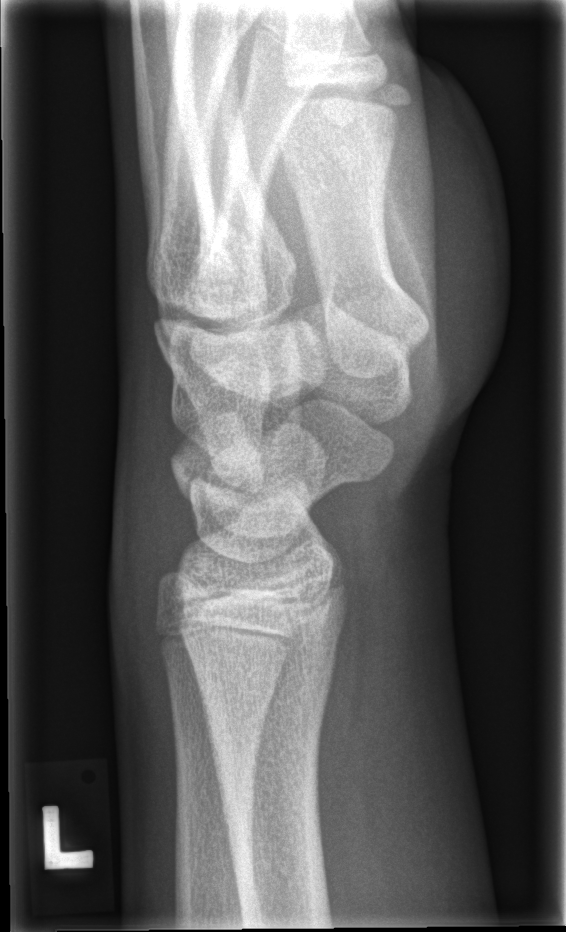
Left pediatric wrist radiograph, lateral, initial study, detector: Siemens
Fx = none labeled